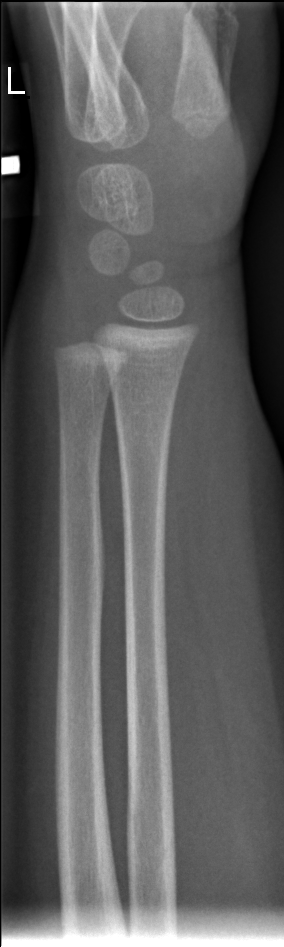 Left wrist radiograph | obl view | 2.2y F | initial study | acquired on Siemens —
{
  "fracture": "none labeled"
}